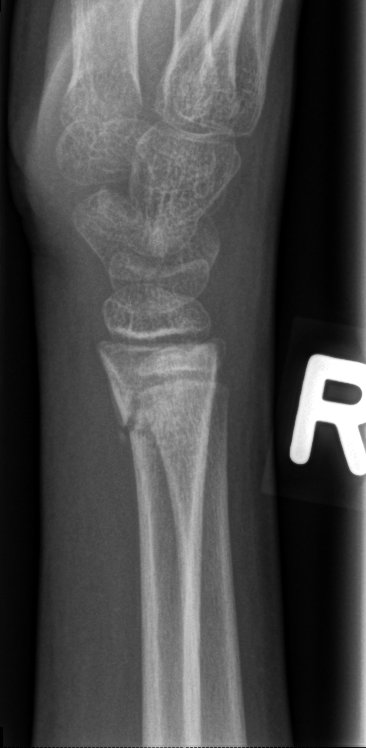 Right wrist X-ray; lat view; subsequent exam —
Coordinates are [x1, y1, x2, y2] in image pixels. Fracture classified AO/OTA 23r-M/3.1; 23u-M/2.1. Fracture: bbox(109, 365, 219, 451). Osteopenia.